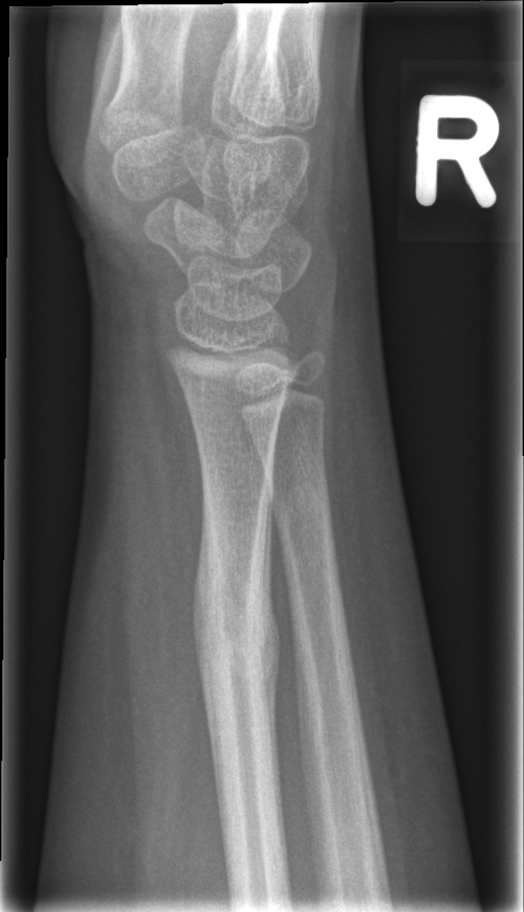
Lat projection; R wrist radiograph; age 6.9 y, female.
* Bounding boxes in image-pixel xyxy.
* Fracture: [191, 518, 284, 742], [274, 466, 341, 546].